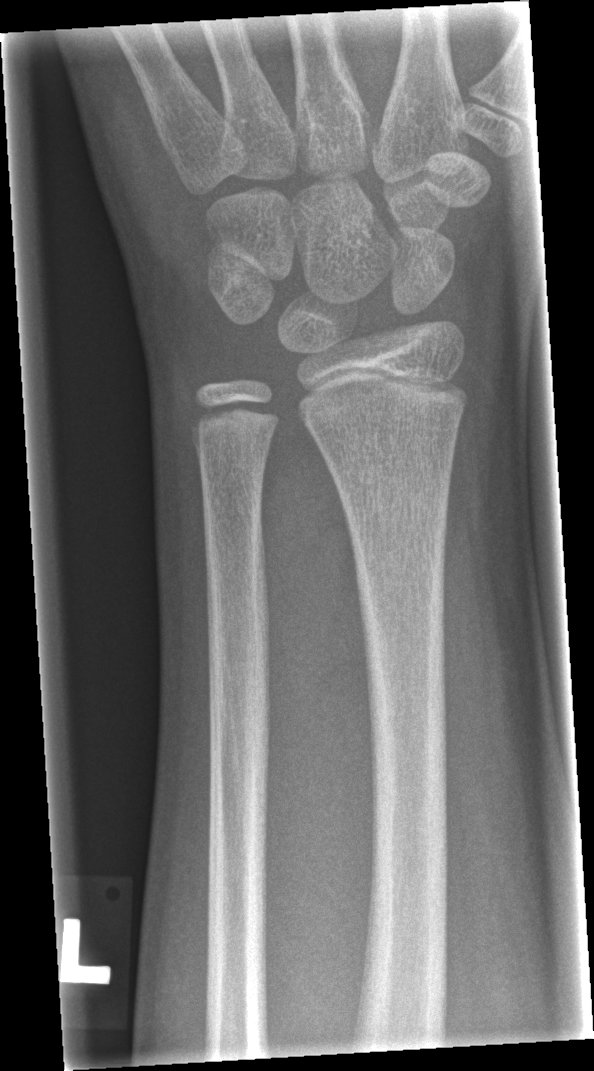
Lt plain radiograph of the wrist, posteroanterior:
Fx: none.